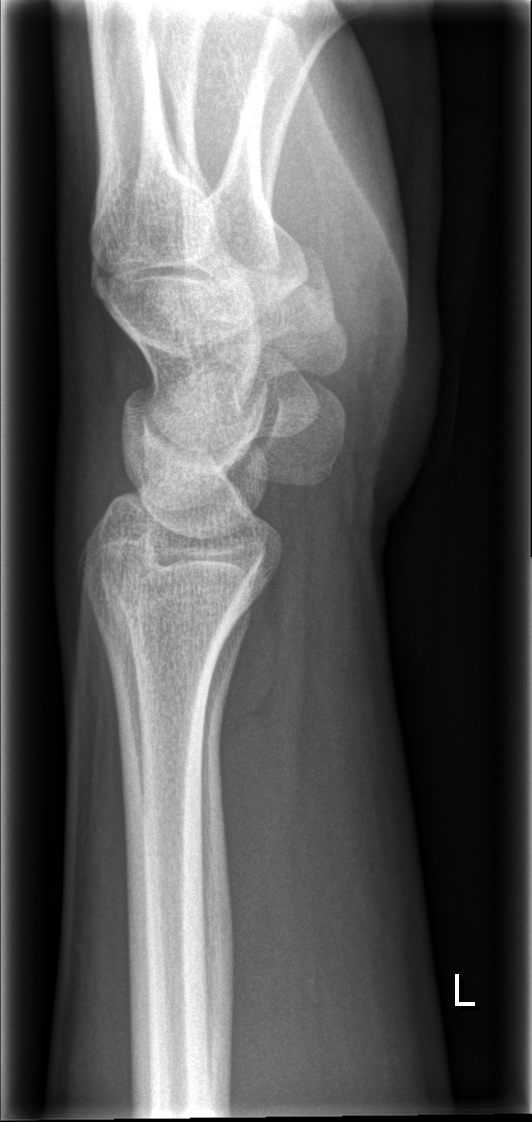

Lat view; Lt pediatric wrist radiograph
- No fracture bounding box.